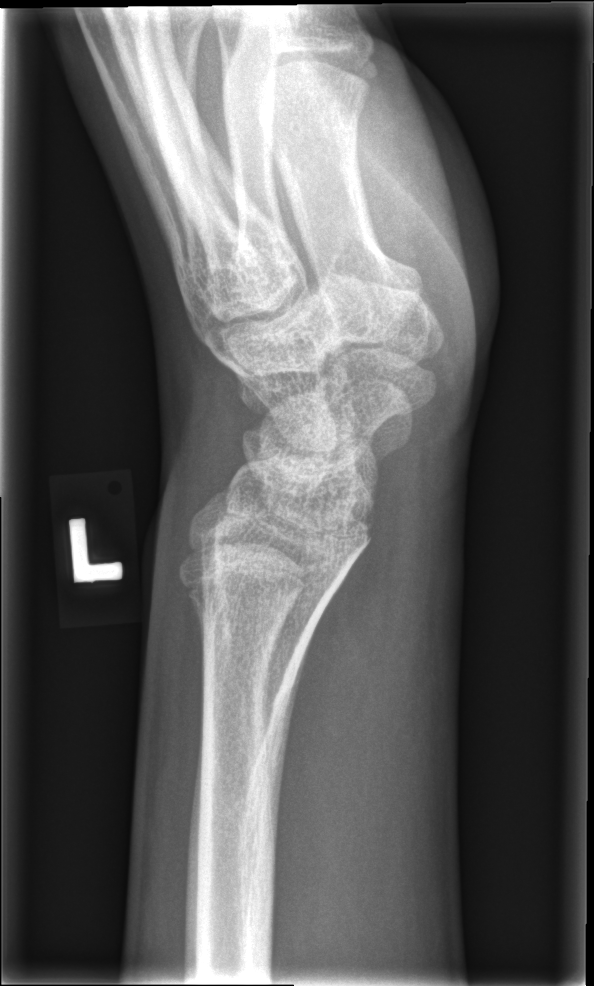
Lt wrist XR · lat view · 16.4y M.
Fx: none.